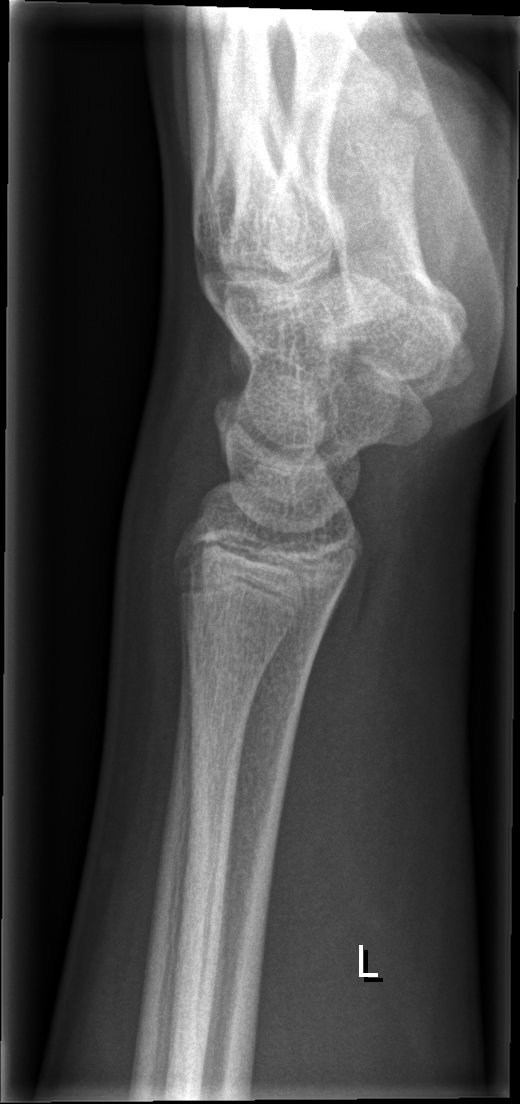
Lateral projection · Lt wrist XR
- Fx: none.